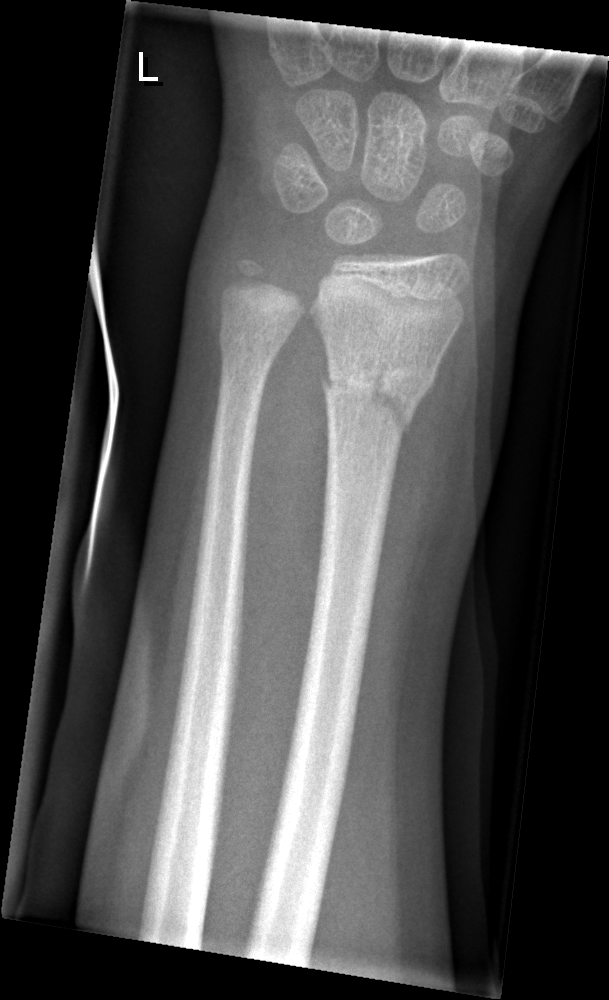
Lt wrist radiograph · posteroanterior view
Q: Is there a fracture?
A: Two fractures at bbox(318, 349, 437, 437) bbox(212, 308, 290, 371)